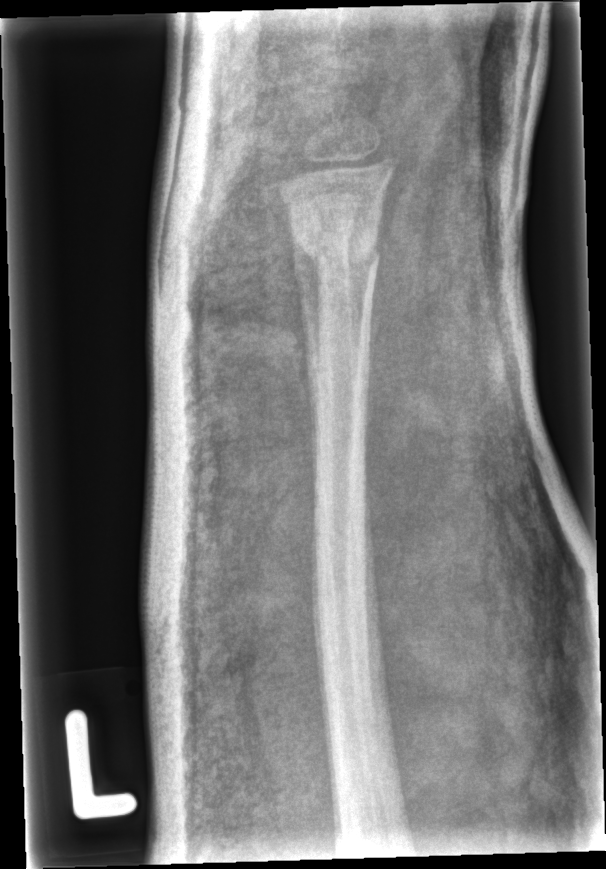 Lt pediatric wrist radiograph, lat, 5.3y M, in cast —
fracture: 1 @ bbox(289, 220, 386, 283)
periosteal new bone: bbox(296, 238, 319, 412)
AO code: 23r-M/3.1; 23u-M/2.1